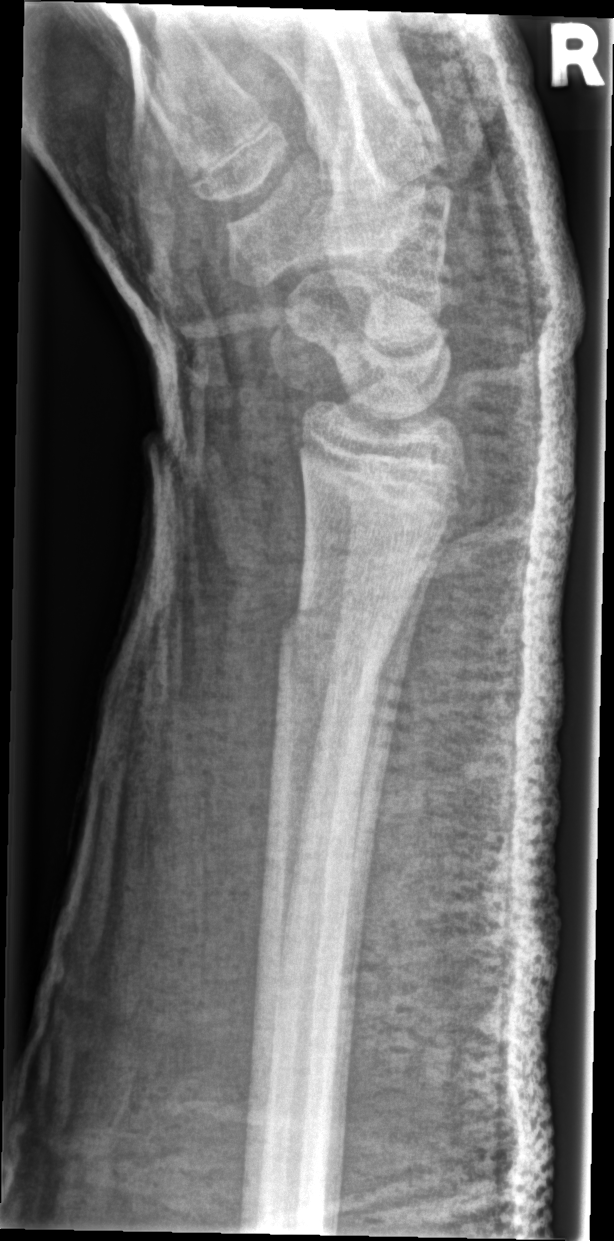

Right pediatric wrist radiograph; lat projection; male, 14.1 yo; subsequent exam; imaged through cast; image size 614x1241 —
{"fracture": "<271,595>-<391,684>"}